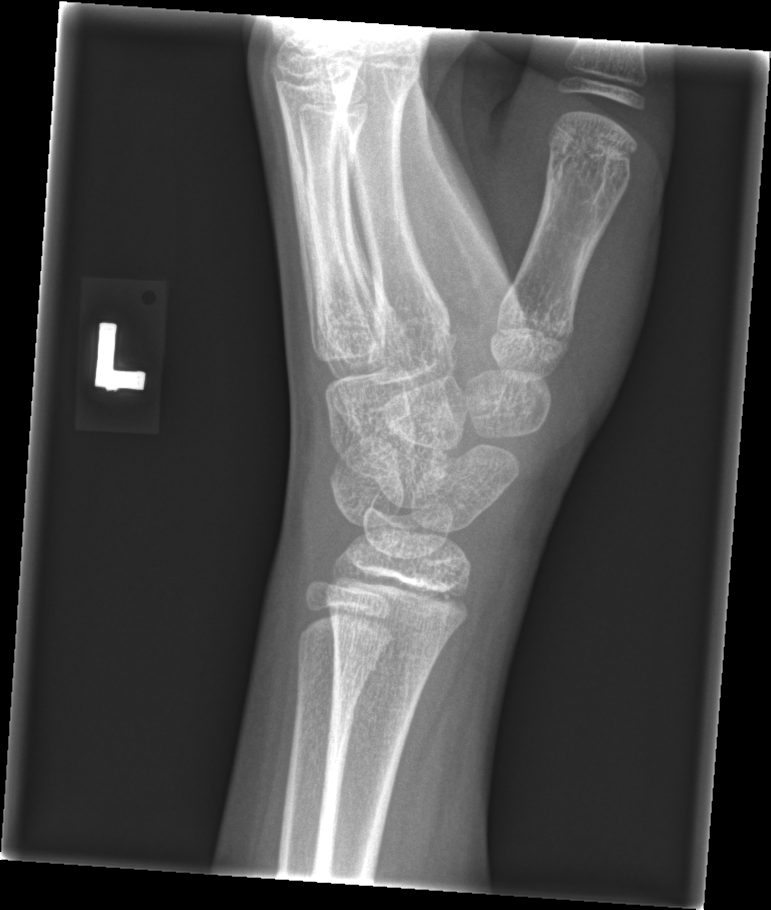

Lat projection; left wrist plain film; age 10.8 y, female.
No fracture annotation.